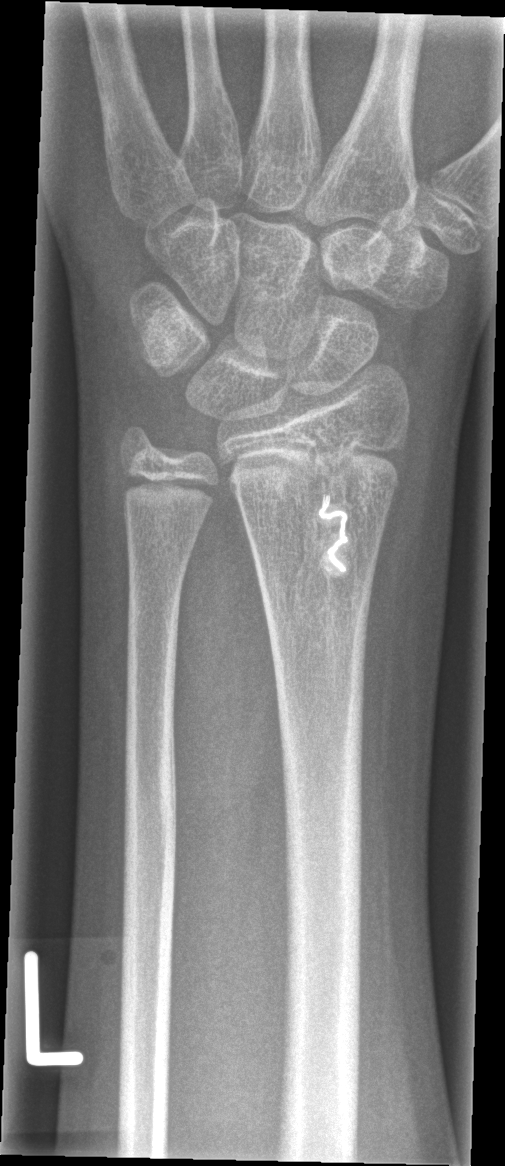

L wrist radiograph, posteroanterior, female, 11.7 yo, Siemens —
Metallic hardware — [314, 490, 357, 581]. Osseous anomaly identified at [278, 392, 375, 507]. Fracture: none labeled.